Lateral · Rt plain radiograph of the wrist · cast in situ · 126.1 mm image width.

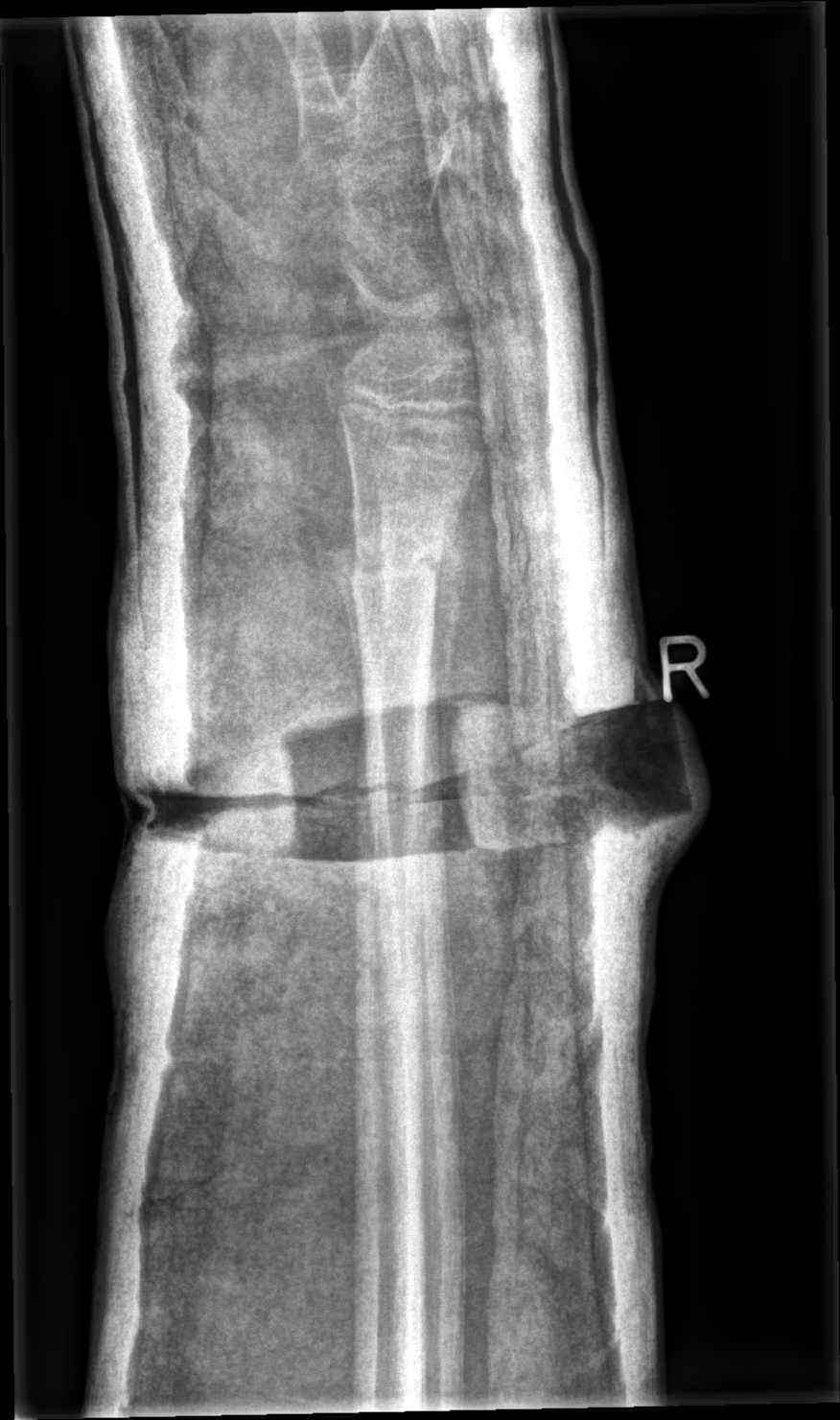 ao: 23r-M/3.1; 23u-M/2.1; 23u-E/7
periostealreaction: 1 @ 338,537,363,705
fracture: 1 @ 338,534,448,592